Lateral projection, left wrist plain film, pediatric patient (male, age 13.6), cast present. 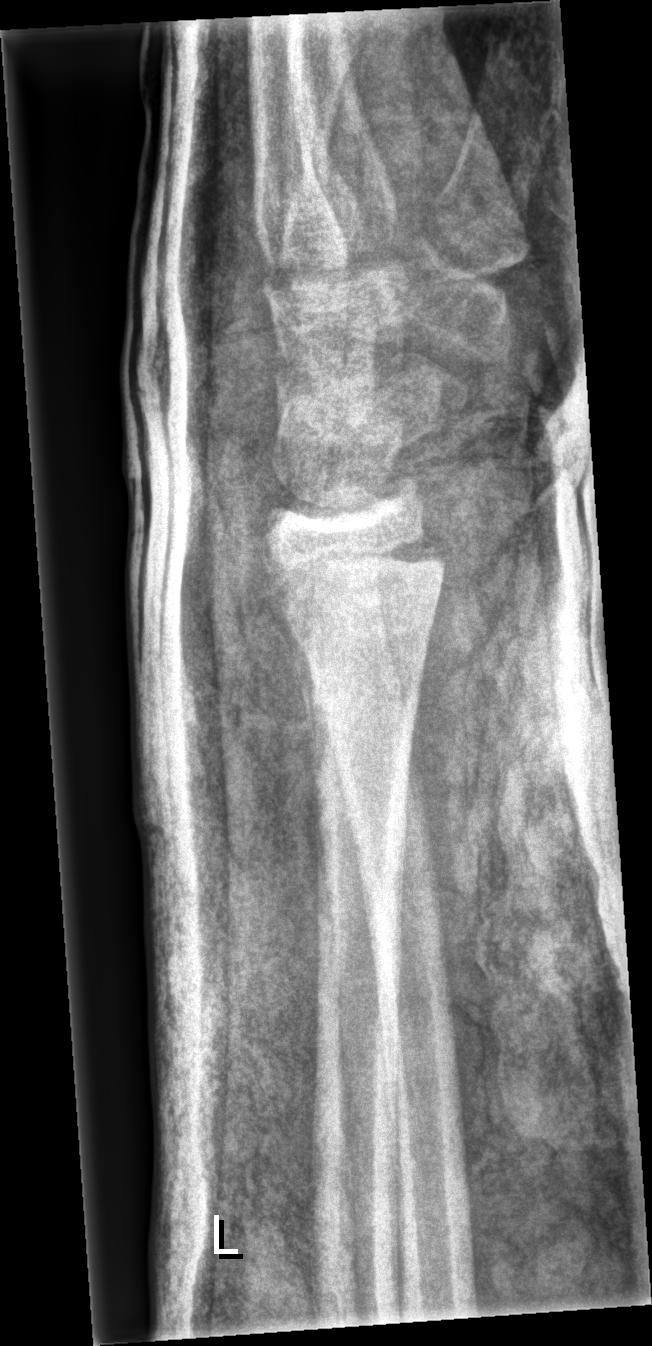

FINDINGS — (coordinates are [x1, y1, x2, y2] in image pixels) AO/OTA classification: 23r-E/2.1; 23u-M/2.1. Fx: 257,520,448,646.